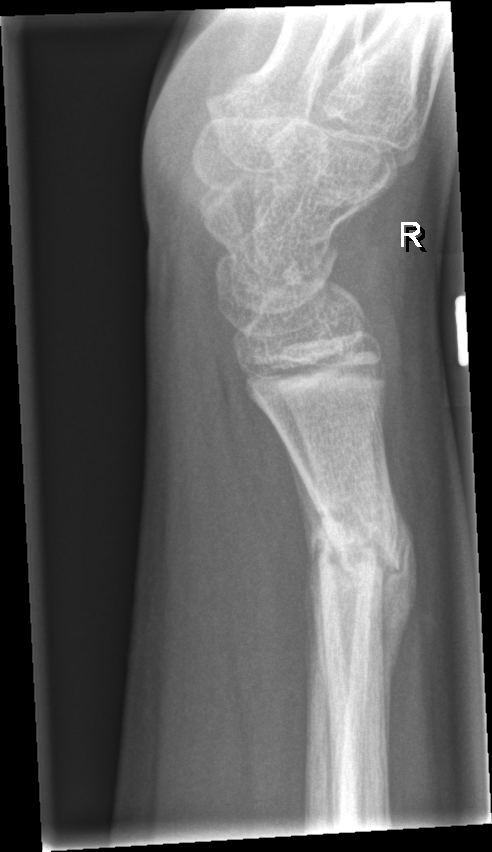
Lateral projection; right wrist plain film —
Bone fracture = 1 @ (306, 492, 407, 606)
Periosteal reaction = (384, 495, 417, 714)
Osteopenia = present